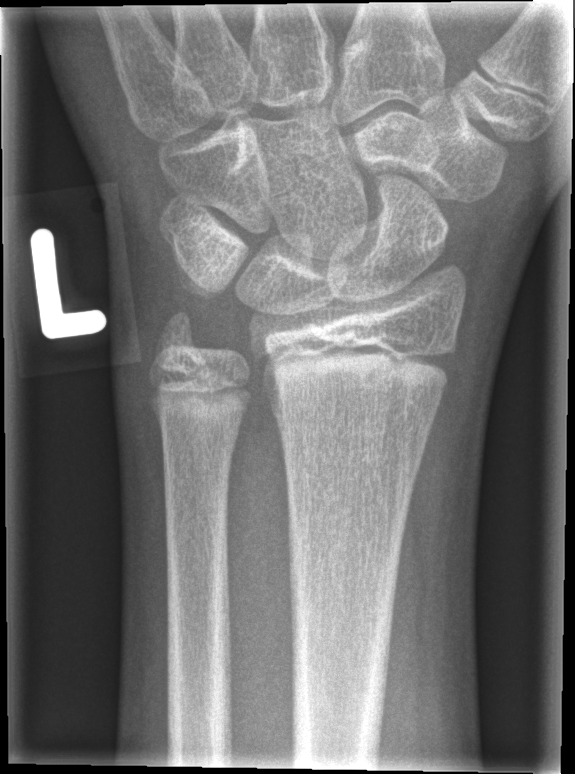
L plain radiograph of the wrist · posteroanterior view · image 82.8 mm wide —
FINDINGS — No fracture annotation.